Lateral view; left wrist pediatric wrist radiograph; pediatric patient (boy, age 12.9); initial study

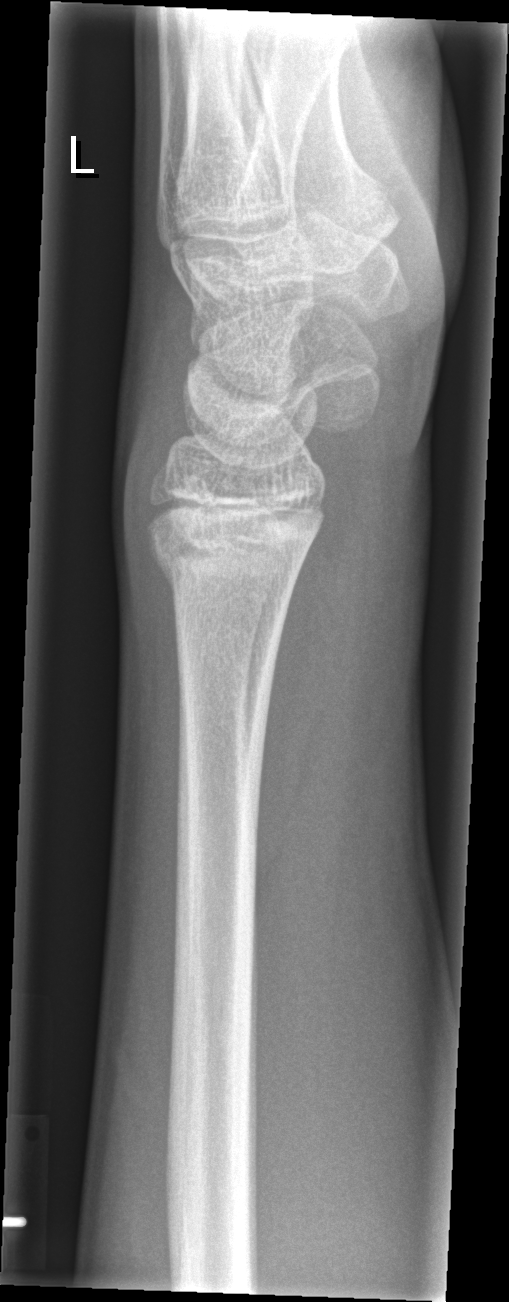

Pixel coordinates, top-left origin, xyxy. Fx identified at [143, 521, 313, 616]. One pronator quadratus fat-pad sign at [256, 512, 355, 881]. AO code 23r-M/2.1.